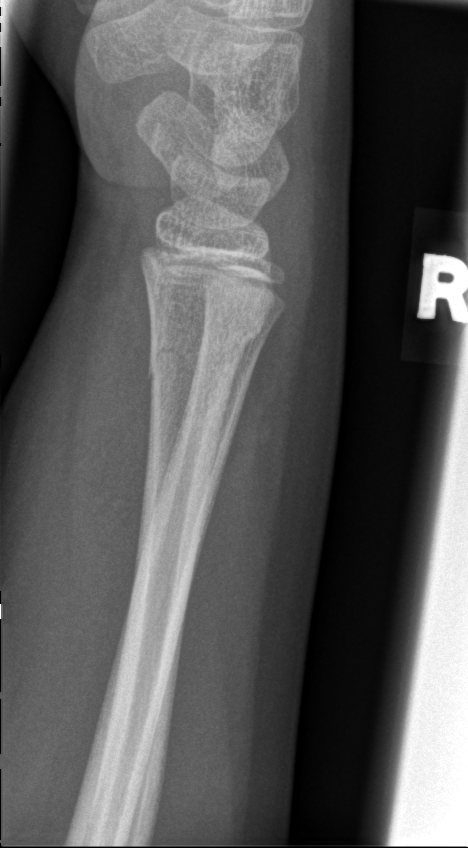 R wrist XR · lat —
(bounding boxes in image-pixel xyxy)
AO classification = 23r-M/3.1
Bone fracture = 146,314,274,394